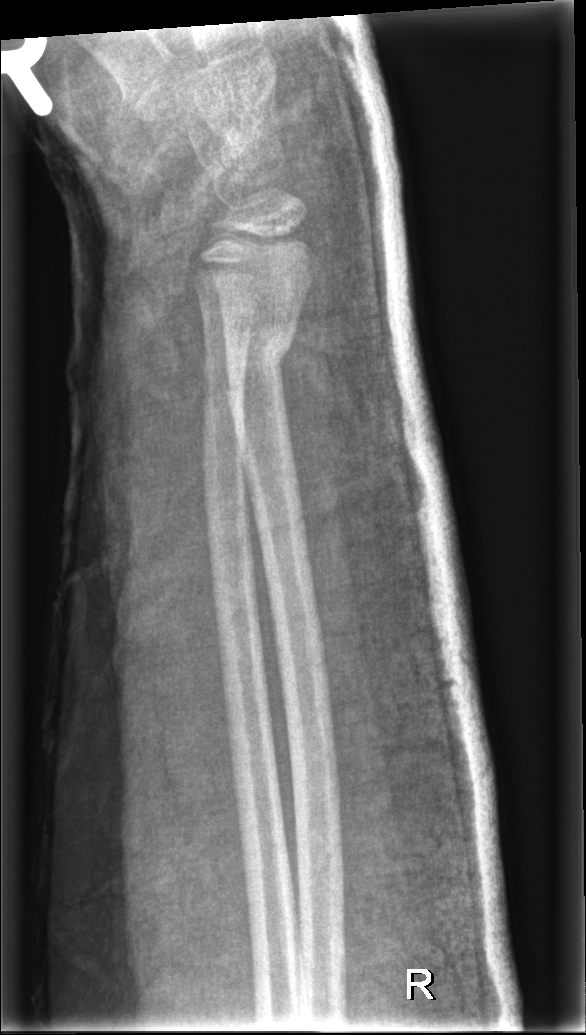
Lateral projection, right pediatric wrist radiograph, 7.8-year-old girl, subsequent exam, 586x1035
- Fracture classified AO/OTA 23r-M/3.1; 23u-M/2.1.
- Fracture identified at (222, 319, 297, 404).